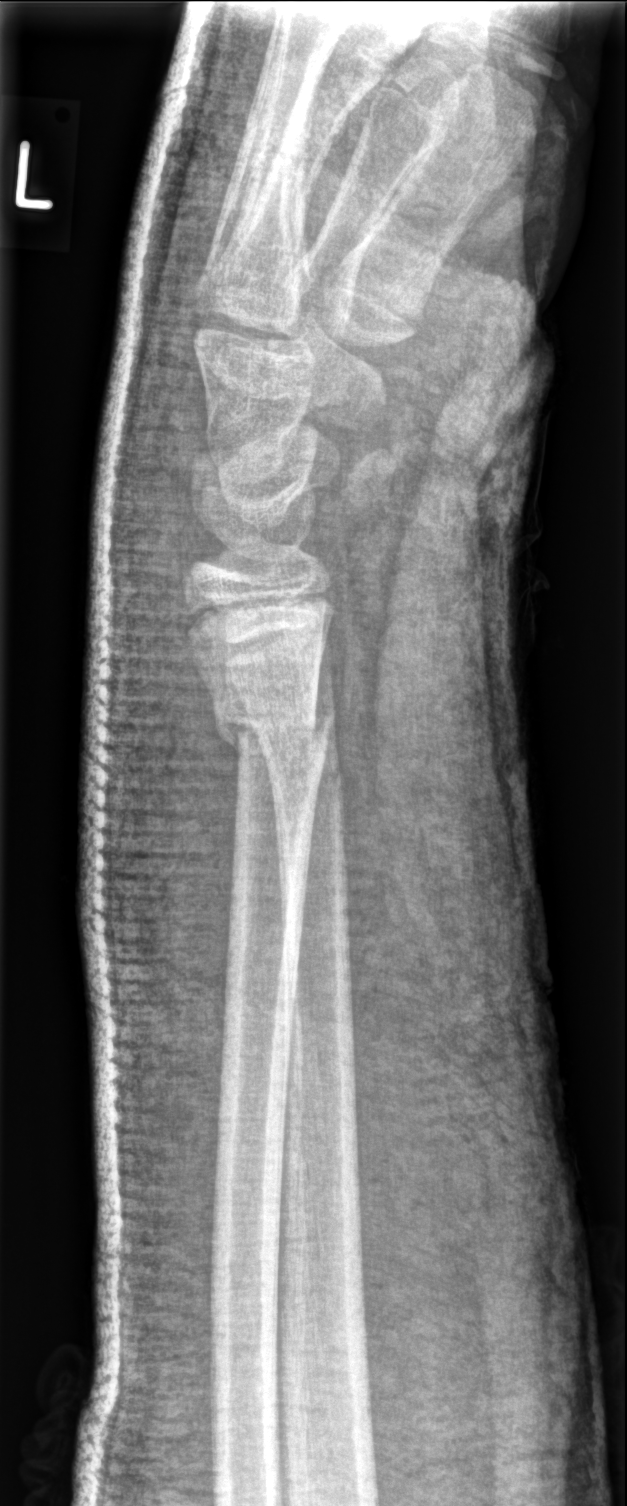

Lat projection | left plain radiograph of the wrist | boy, 12.7 yo | imaged through cast | detector: Siemens:
- Coordinates are [x1, y1, x2, y2] in image pixels.
- AO/OTA classification: 23-M/3.1.
- Fracture — bbox(211, 694, 335, 762).